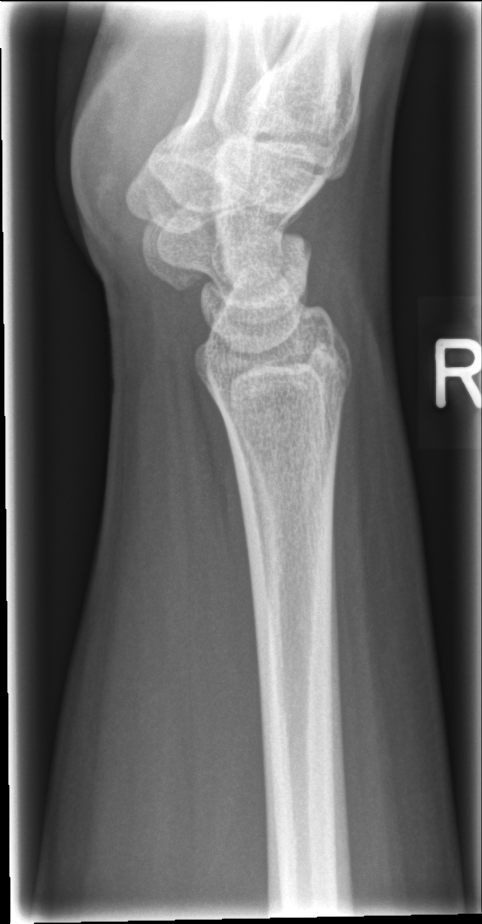 Lateral projection, right plain radiograph of the wrist, index exam —
Findings: No fracture labeled.